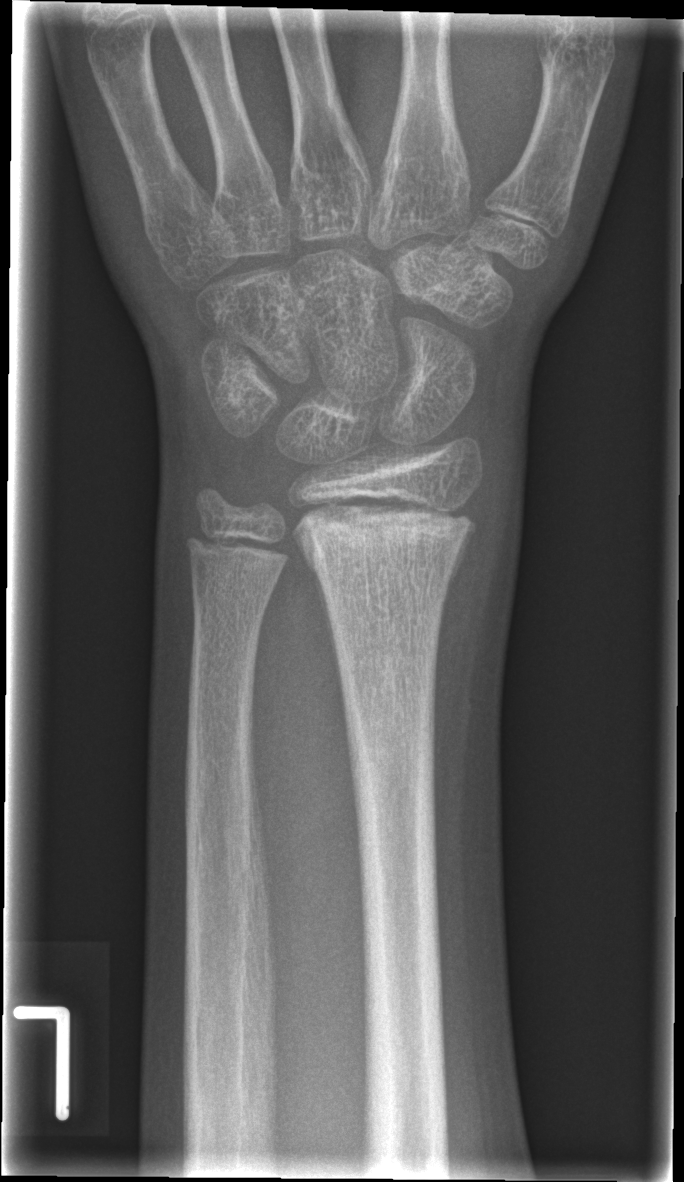

PA/AP projection | L wrist XR | image size 684x1182.
- Coordinates are [x1, y1, x2, y2] in image pixels.
- Decreased bone density (osteopenia).
- Bone fracture identified at bbox(293, 493, 483, 560).
- AO code 23r-E/2.1.